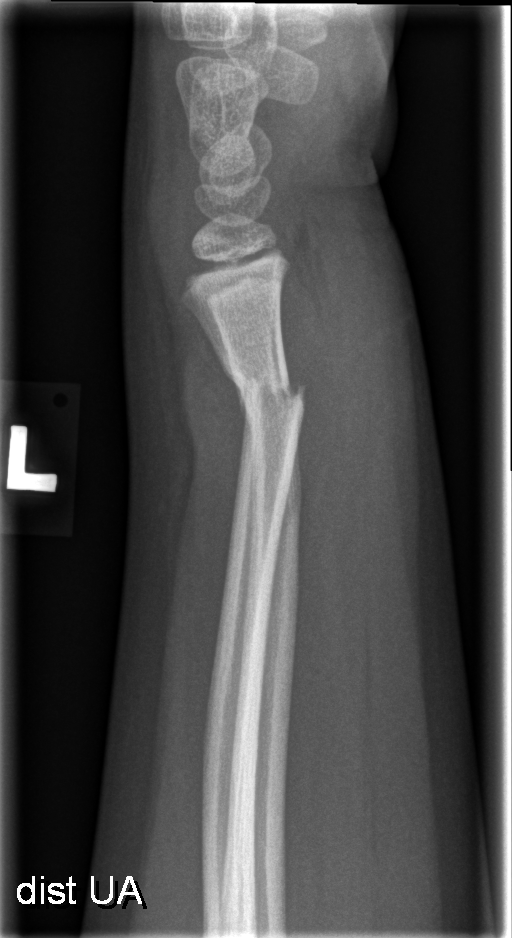 L wrist XR · lat view · 512 by 938 pixels —
Pronator quadratus fat-pad sign identified at bbox(282, 258, 368, 582).
One bone fracture at bbox(225, 373, 309, 426).
Fracture classified AO/OTA 23-M/3.1.